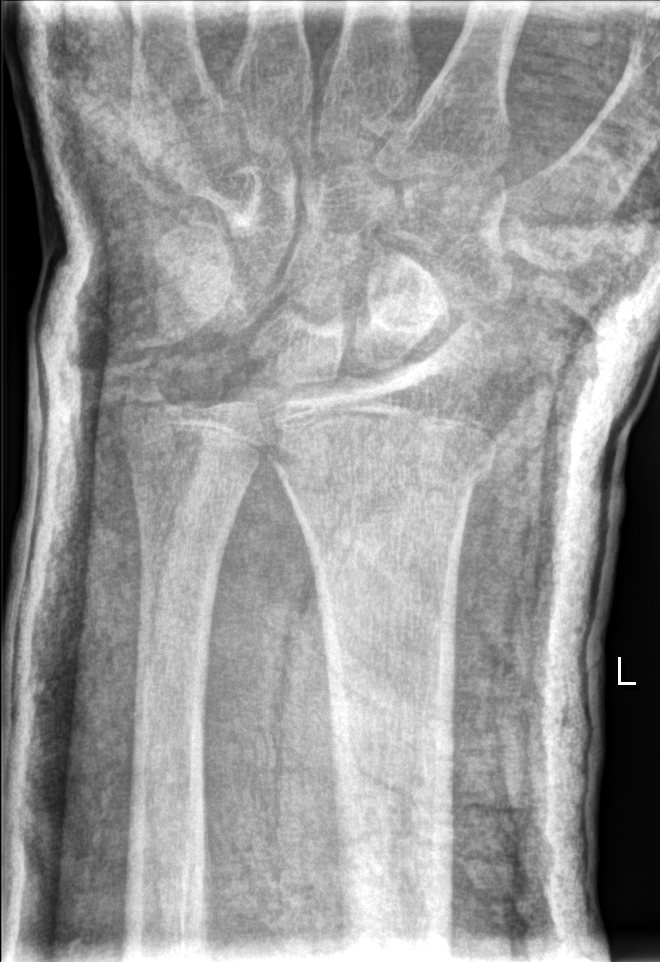
Left wrist plain film | PA/AP view | follow-up | imaged through cast | acquired on Siemens:
FINDINGS — (coordinates are [x1, y1, x2, y2] in image pixels) One bone fracture at <280,425>-<501,503>.